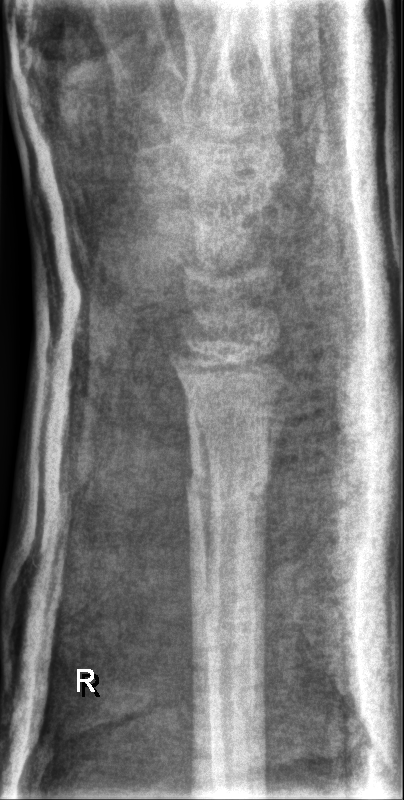 Lat view; right wrist plain film; imaged through cast; detector: Siemens.
Findings: Fracture classified AO/OTA 23r-M/3.1; 23u-E/7. Bone fracture identified at 184 466 271 513.